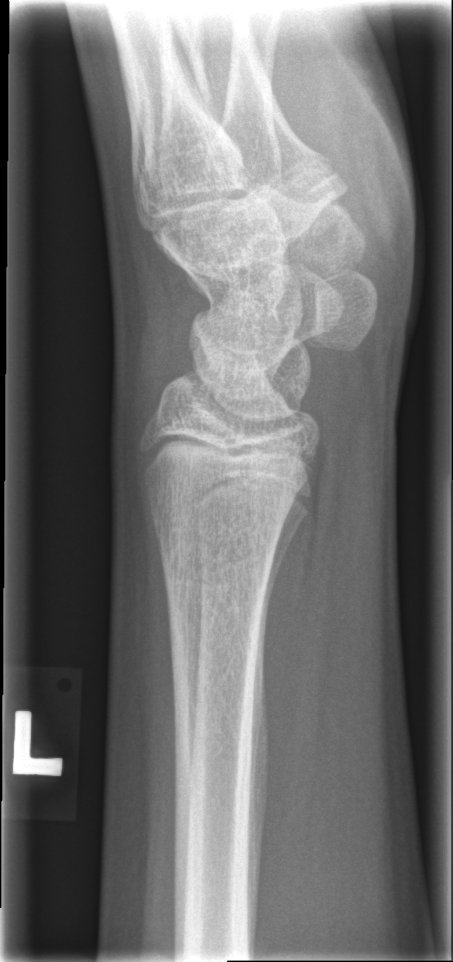 Lat | left wrist XR | pediatric patient (girl, age 13.3)
Q: Locate any fractures.
A: No Fx annotated